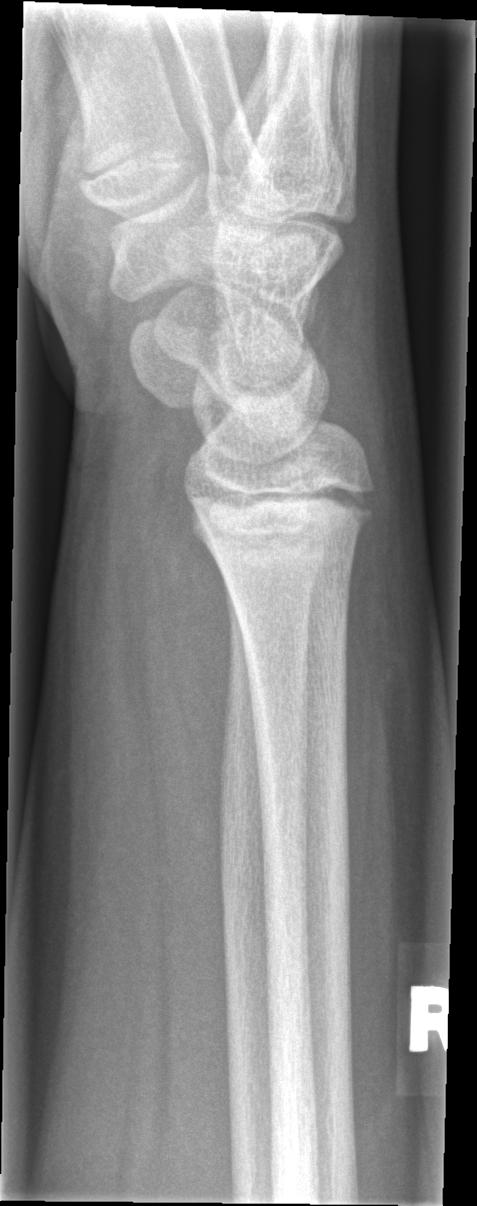 Lat view · R pediatric wrist radiograph · equivocal findings.
  fracture: none labeled